AP | Lt wrist plain film | pediatric patient (girl, age 11.5).
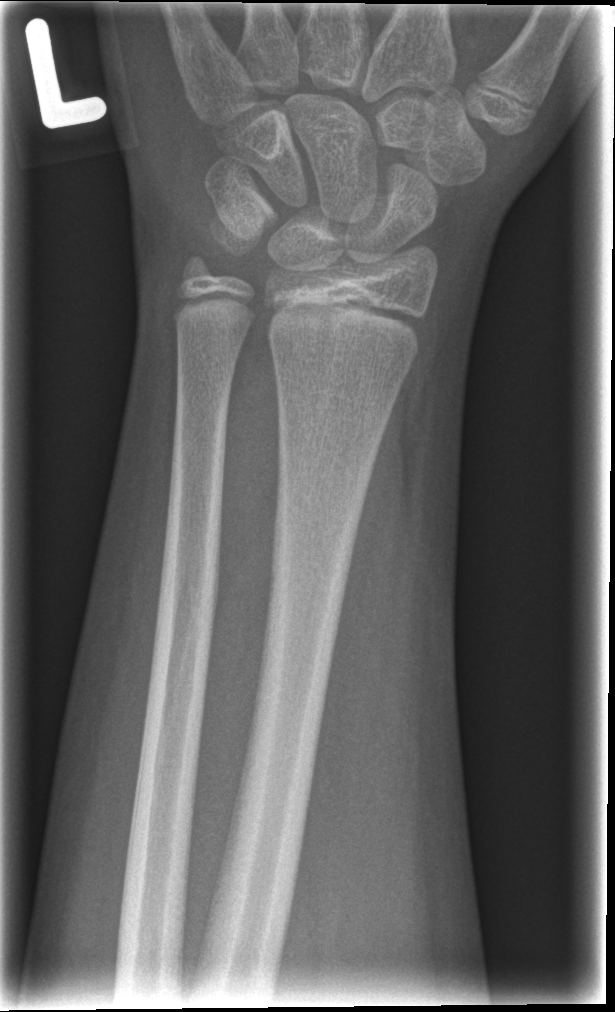

No fracture labeled.